Lat · wrist X-ray · imaged through cast. 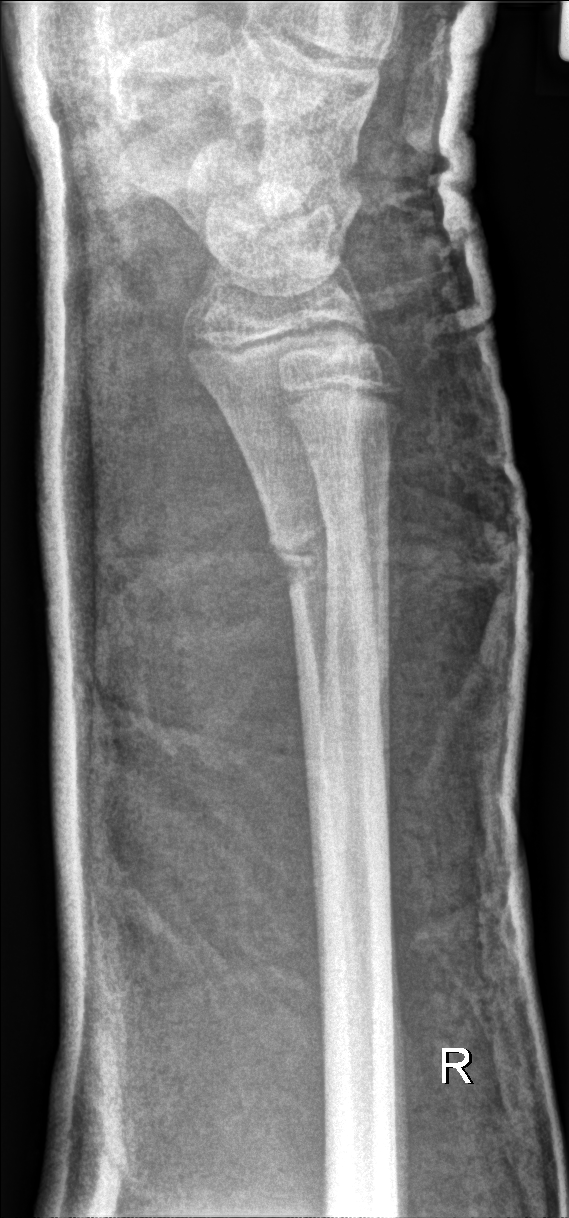 (boxes as x1,y1,x2,y2 (top-left / bottom-right, pixel units))
AO/OTA = 23-M/2.1
Fx = 2 @ <263,515>-<390,597>, <313,479>-<399,546>